Right wrist radiograph · AP · 9.7y F · detector: Siemens — 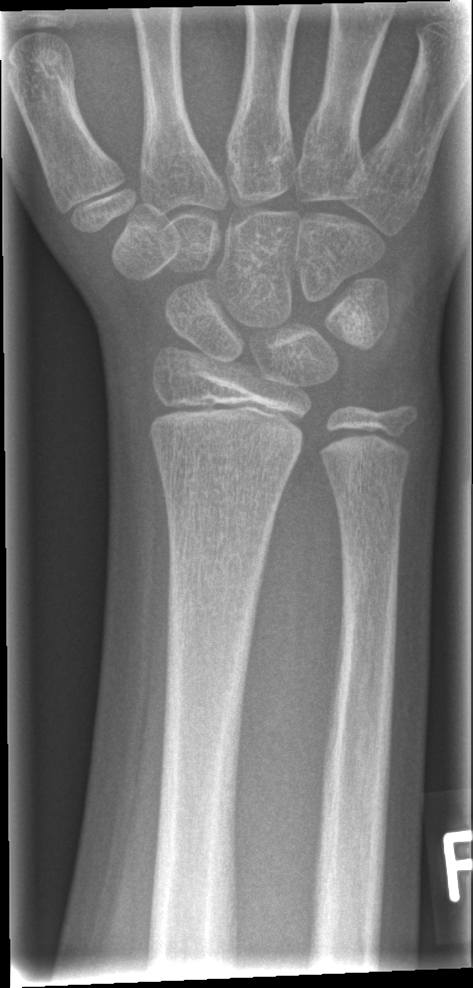
Bone fracture: none labeled